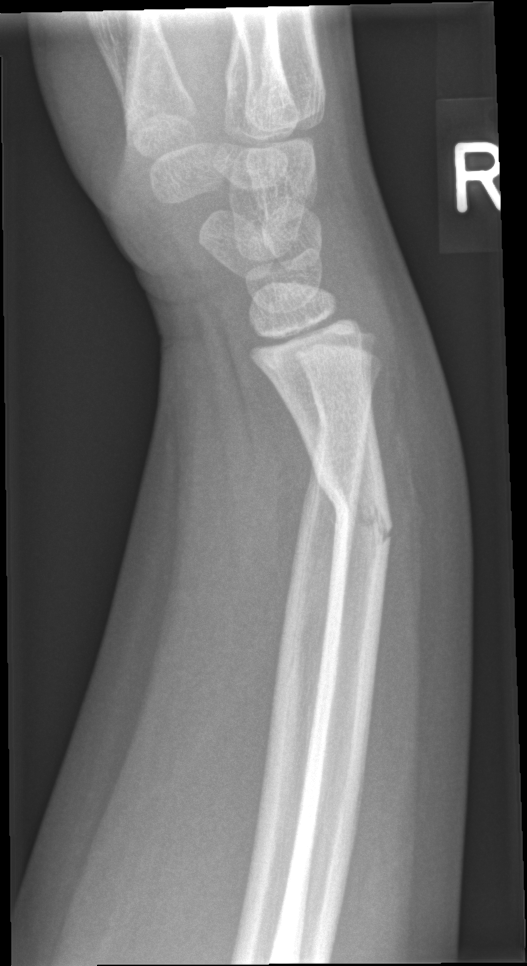

Lateral projection | R wrist radiograph | pediatric patient (girl, age 6.6) | 527x966
(coordinates are [x1, y1, x2, y2] in image pixels)
AO classification: 23r-M/3.1; 23u-M/2.1
fracture: [312, 465, 395, 559] [311, 393, 373, 442]